Left wrist X-ray | lat | image 69.3 mm wide | image size 481x874.
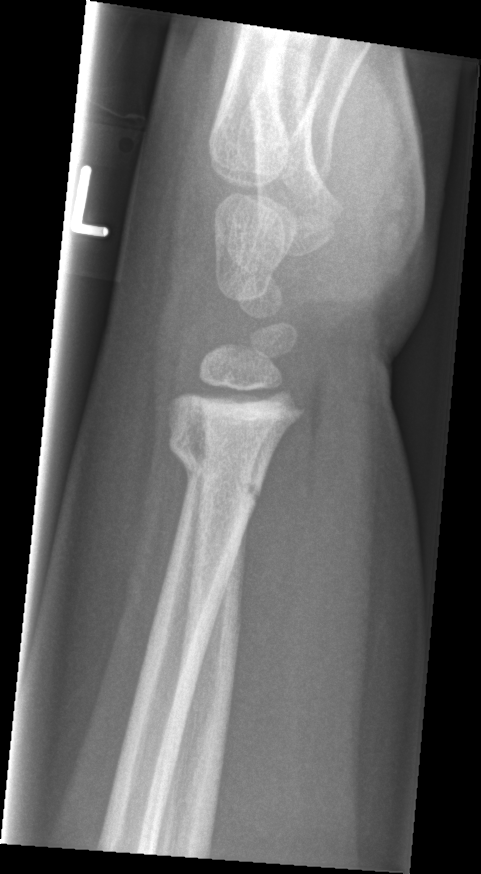

* Bone fracture: (left=163, top=420, right=271, bottom=512).